Right wrist plain film; frontal; Siemens.

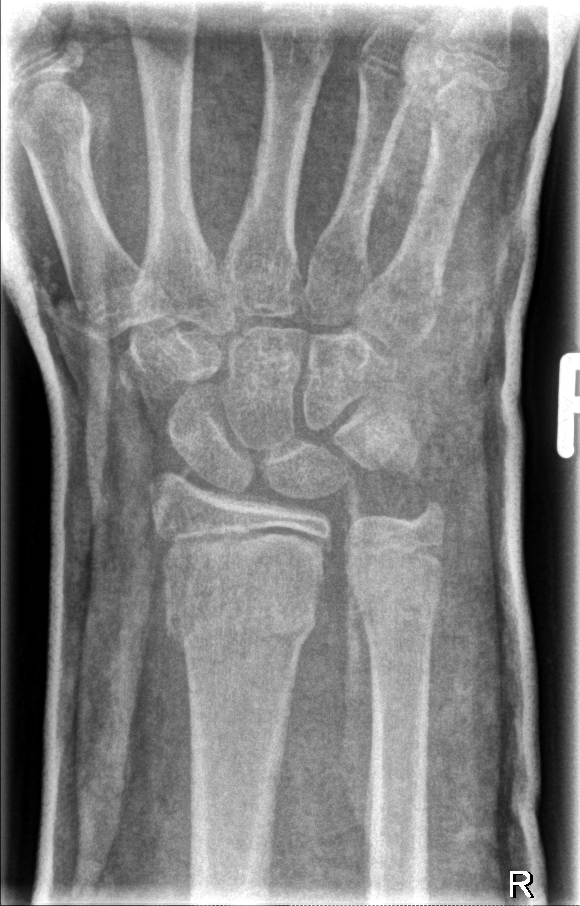 Findings: (pixel coordinates, top-left origin, xyxy) Bone fracture: [161, 582, 317, 659]. AO/OTA classification: 23r-M/3.1.